PA projection · left wrist radiograph · age 14.3 y, male · image width 122.1 mm · 848 x 1283 px —
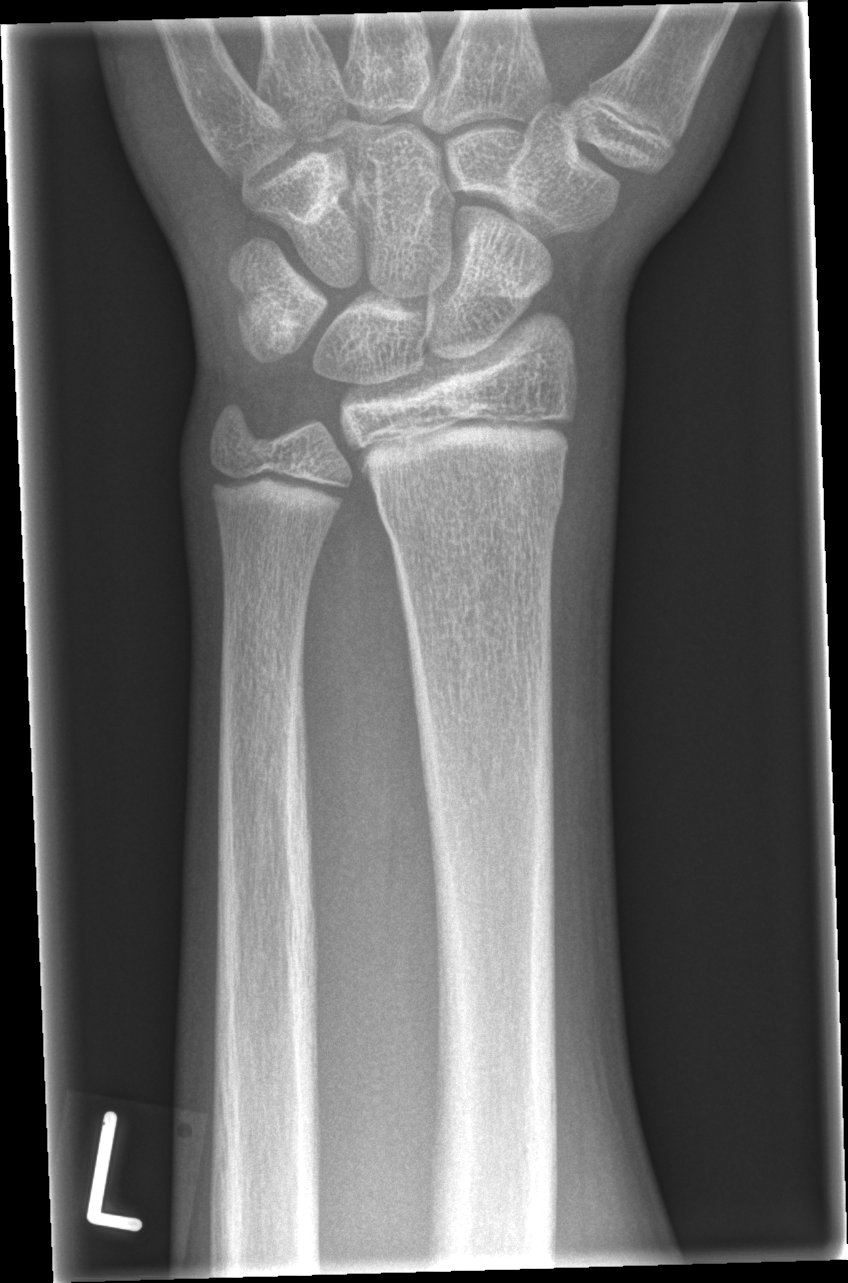 FINDINGS: (pixel coordinates, top-left origin, xyxy) One fracture at [x1=375, y1=470, x2=567, y2=542]. AO/OTA classification: 23r-M/2.1.